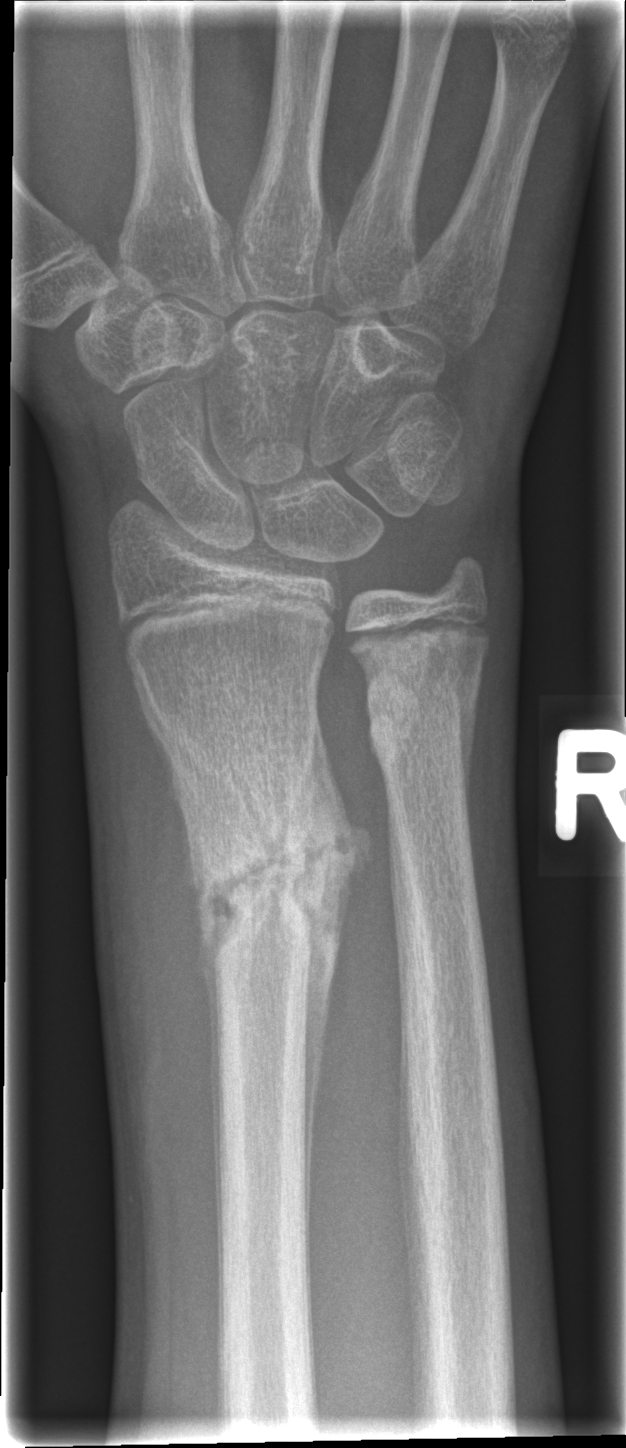

PA view | right wrist XR | boy, 14.9 yo | acquired on Siemens —
bone fracture = <193,775>-<349,976> <363,631>-<487,776>
osteopenia = present
AO/OTA = 23-M/3.1
periosteal new bone = <290,705>-<370,1291> <202,914>-<225,1364> <455,640>-<488,847>